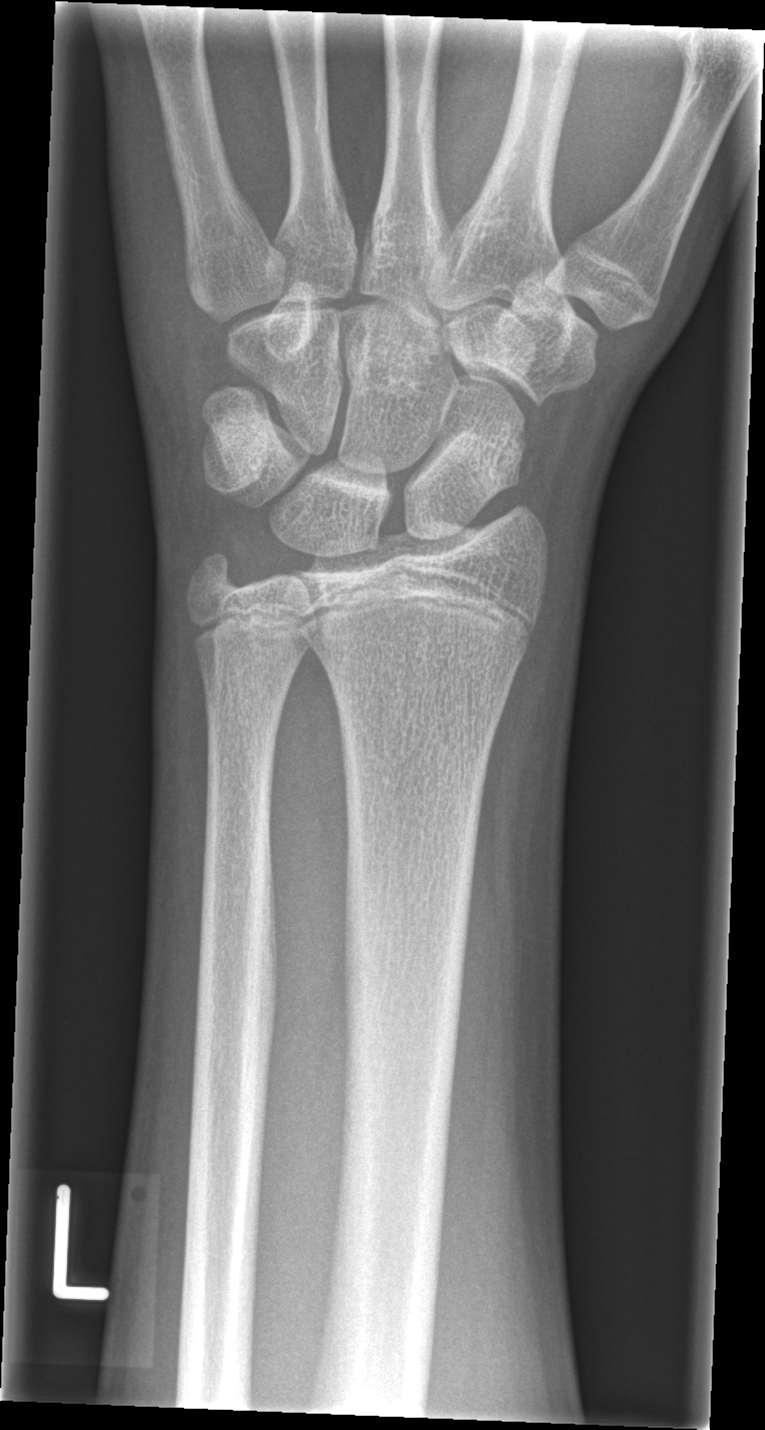
L wrist plain film | posteroanterior | pediatric patient (male, age 15.3) | image 110.2 mm wide —
Q: Locate any fractures.
A: No Fx annotated